AP · left wrist plain film:

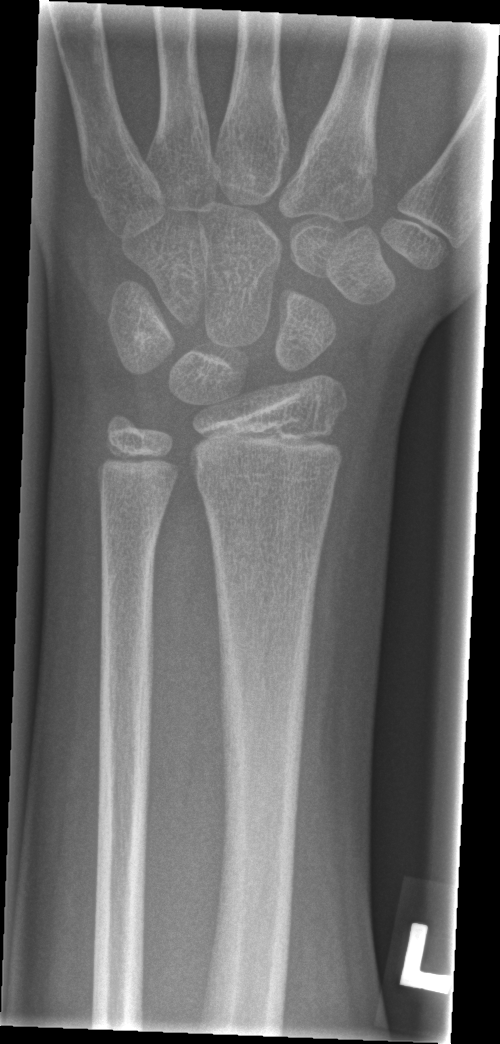

{"fracture": "none labeled"}